Lat projection; right wrist plain radiograph of the wrist; in cast 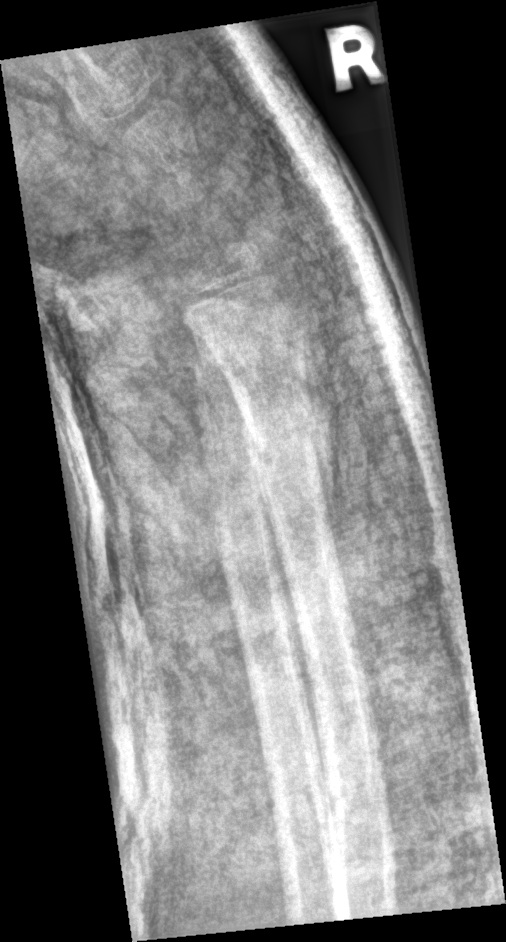

FINDINGS — AO code 23-M/3.1. Bone fracture — [238, 391, 330, 487].